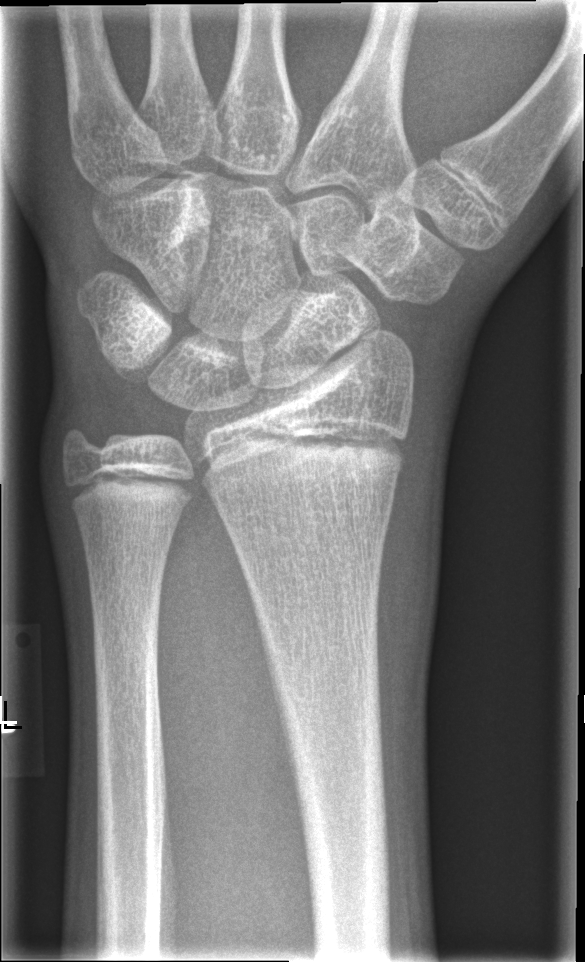
PA/AP | left wrist radiograph | pediatric patient (male, age 13.3) | initial study | findings marked uncertain by the reading radiologist.
Bounding boxes in image-pixel xyxy.
Soft-tissue swelling — 367,449,439,787.
Fracture present, but no bounding box because it is not clearly seen in this view.
AO code 23r-M/2.1.